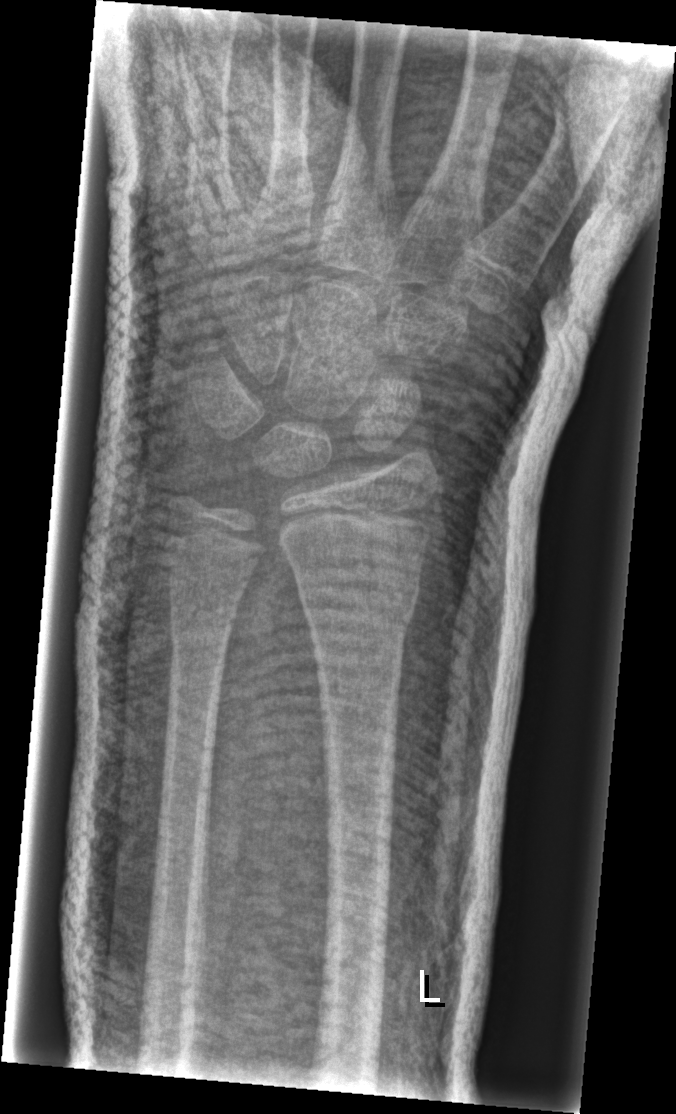 AP · left plain radiograph of the wrist · pediatric patient (girl, age 9.7) · subsequent exam · cast in situ
Q: Locate any fractures.
A: One Fx at (292, 561, 424, 646)